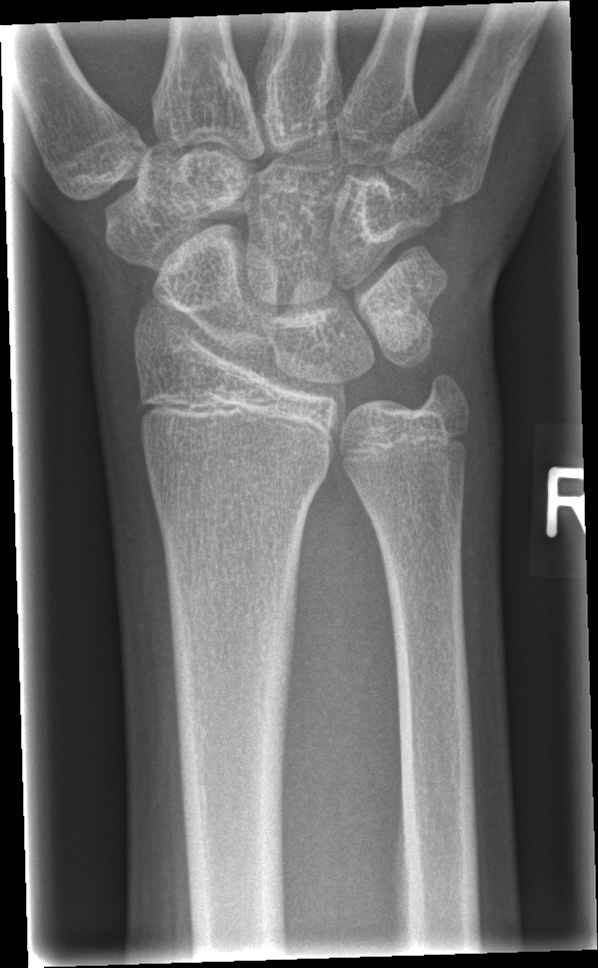 Right wrist radiograph | PA/AP | 12.4-year-old female | Siemens | image 86.1 mm wide.
Fracture: none labeled.